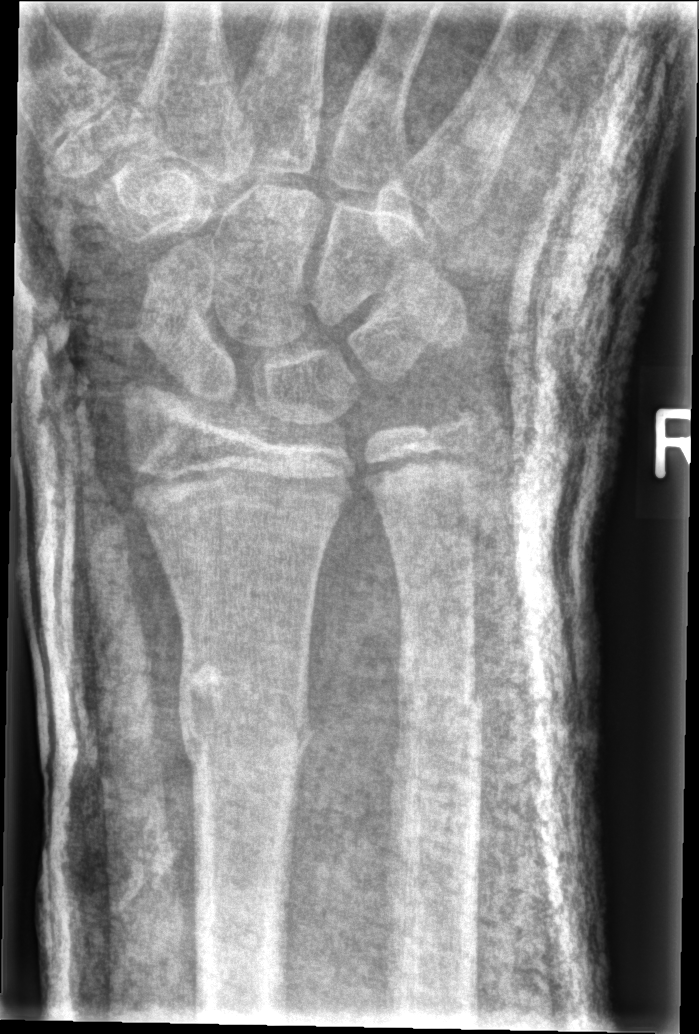

Frontal view, Rt pediatric wrist radiograph, acquired on Siemens:
- Boxes as x1,y1,x2,y2 (top-left / bottom-right, pixel units).
- AO code 23-M/3.1.
- Two bone fractures at 176 631 316 777 | 389 651 486 756.